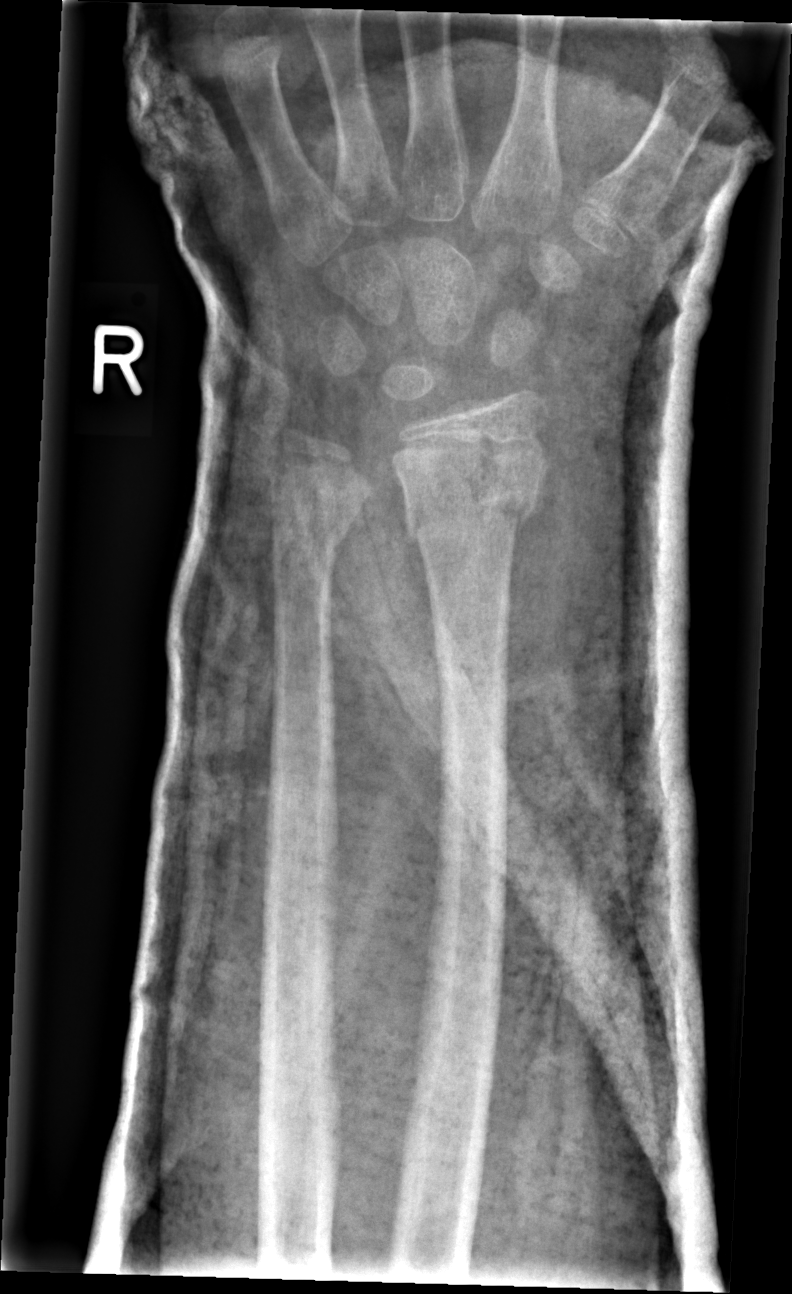
R wrist X-ray · posteroanterior · subsequent exam.
(coordinates are [x1, y1, x2, y2] in image pixels)
AO code = 23-M/3.1
bone fracture = 2 @ [391, 446, 555, 542]; [264, 486, 362, 561]